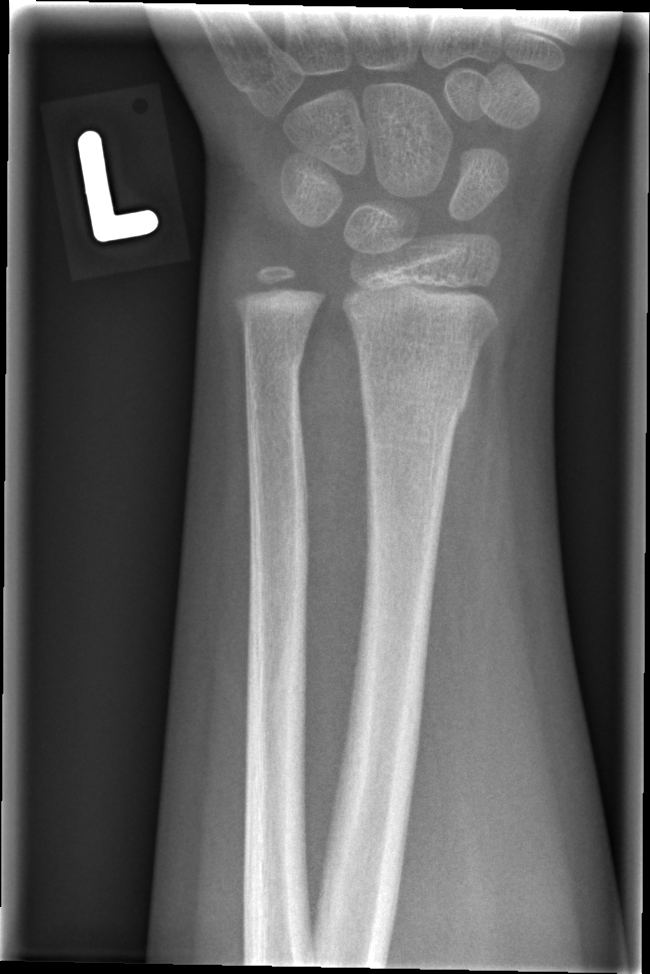
Left wrist X-ray; AP view; image 93.6 mm wide:
AO/OTA classification: 23-M/2.1. Fx identified at 356 352 473 428 | 240 341 309 388.